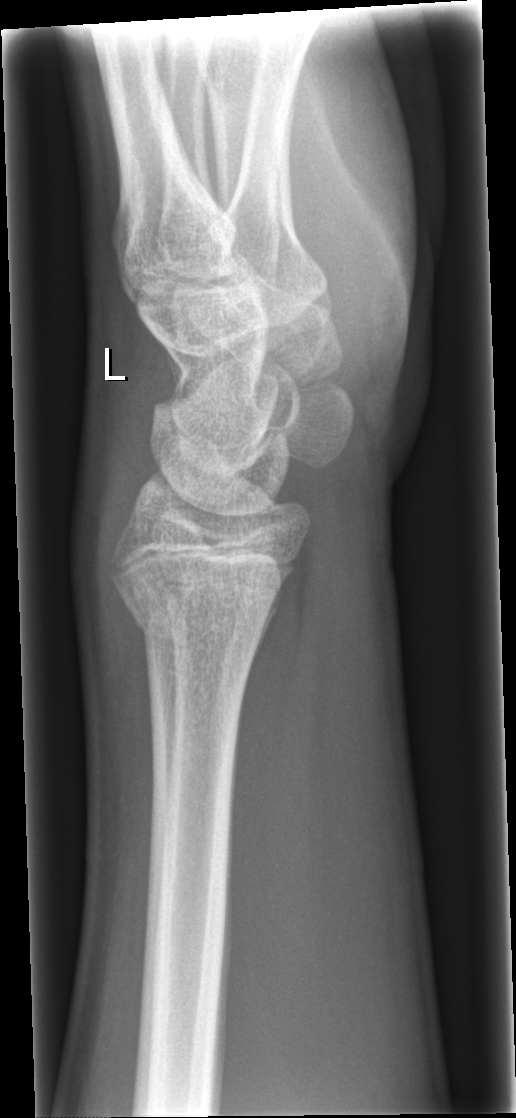 Lat view; L wrist X-ray; 15.2y M; Siemens:
FINDINGS: AO/OTA classification: 23r-M/2.1. Fx identified at (left=120, top=581, right=277, bottom=662).